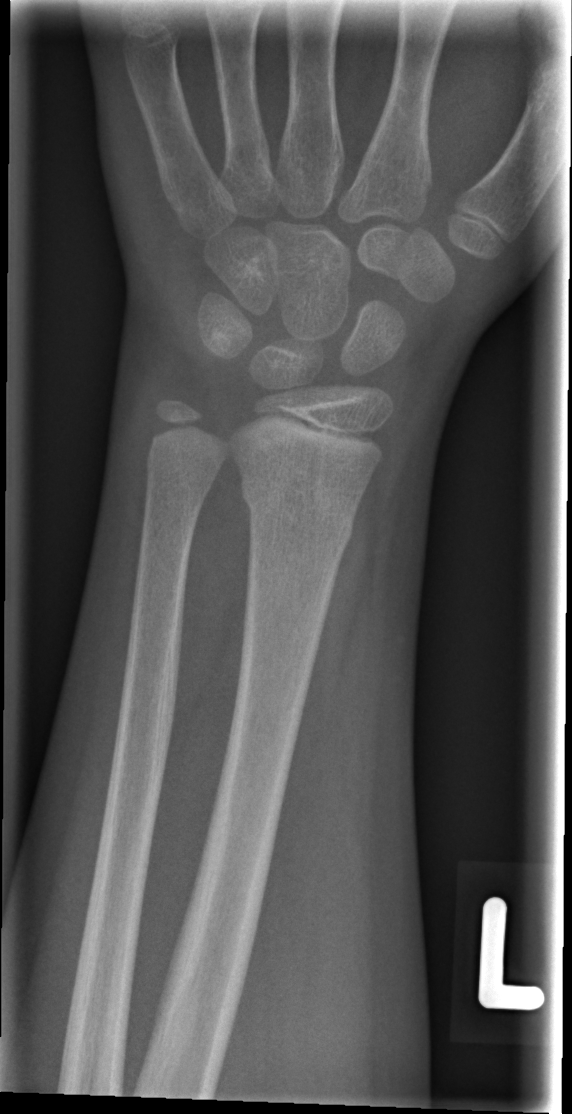 Lt wrist X-ray | PA/AP view | Siemens.
Bone fracture = 1 @ 237 468 357 553
AO code = 23-M/2.1